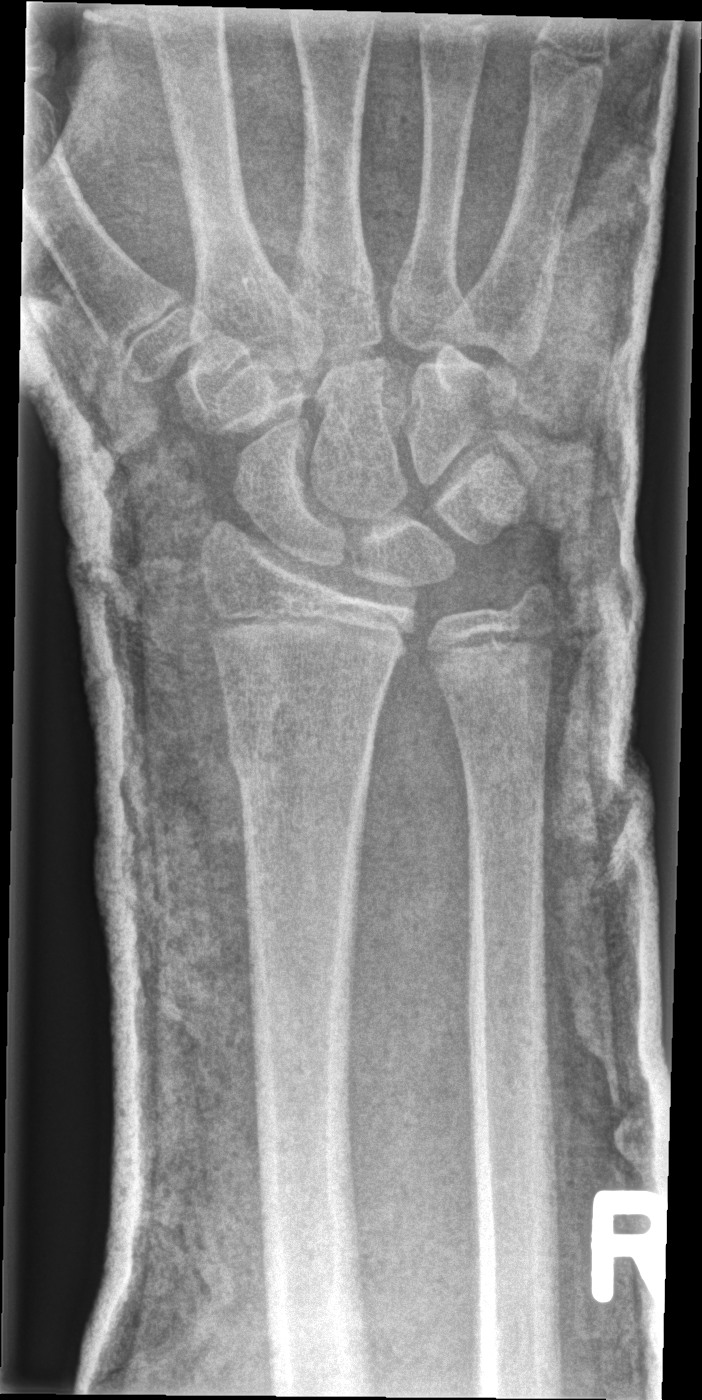
Right wrist XR, PA/AP projection, 101.1 mm image width:
  fracture: 1 @ 224 722 377 793